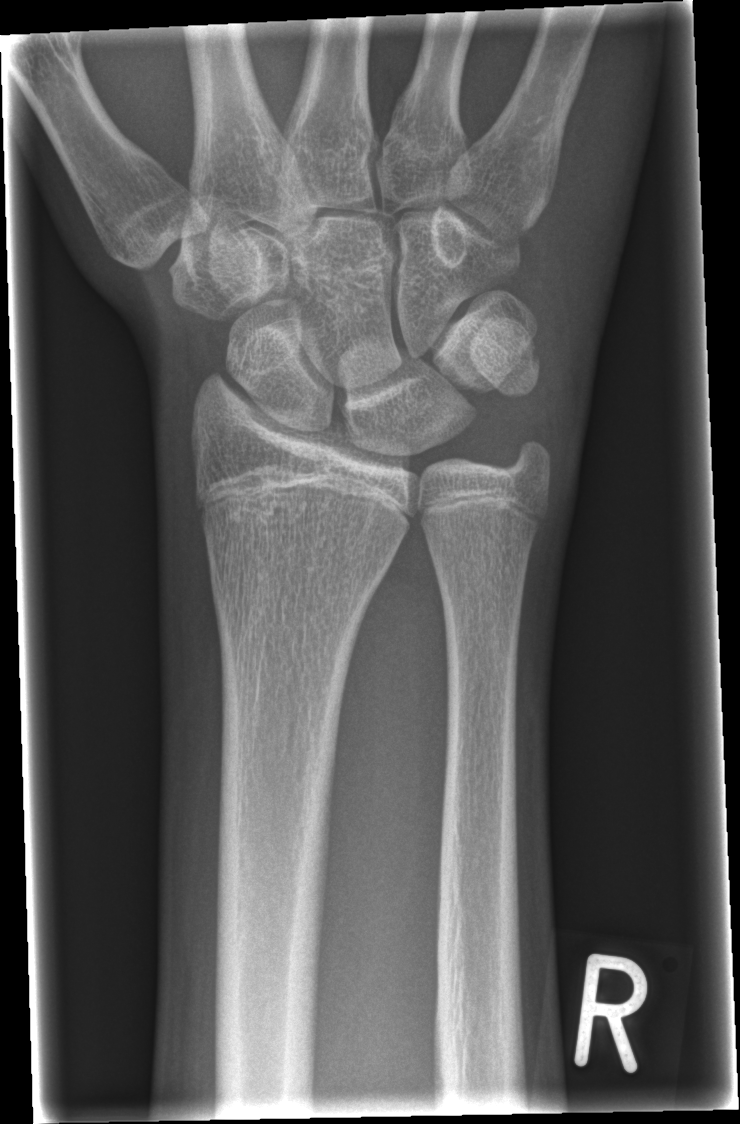
Rt plain radiograph of the wrist, frontal projection, 16.5-year-old male, 106.6 mm image width —
No Fx annotated.